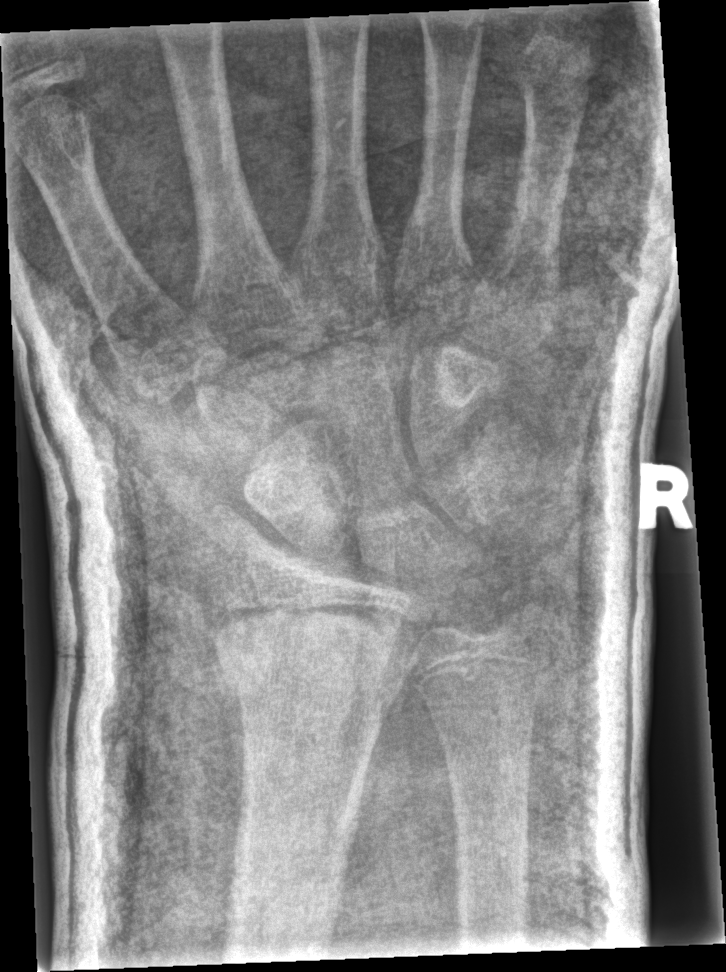

Rt wrist radiograph, AP, 13.4y M, cast present
Two bone fractures at (209, 614, 416, 705), (488, 582, 560, 649).
AO code 23r-E/2.1; 23u-E/7.